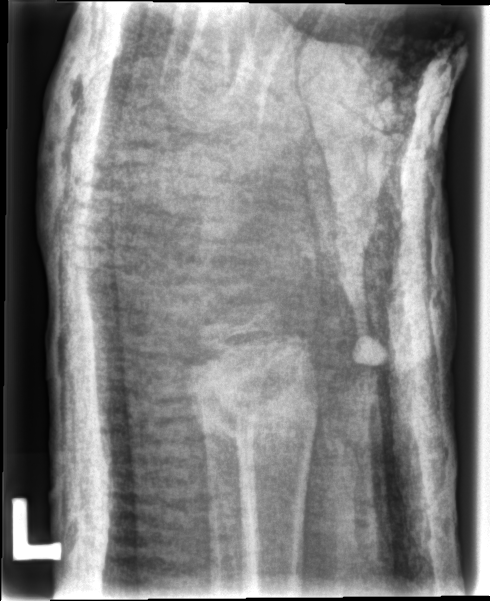 Left wrist X-ray, lateral, 7.4y M, in cast.
(boxes as x1,y1,x2,y2 (top-left / bottom-right, pixel units))
AO/OTA = 23-M/2.1
Fx = 186,380,322,456